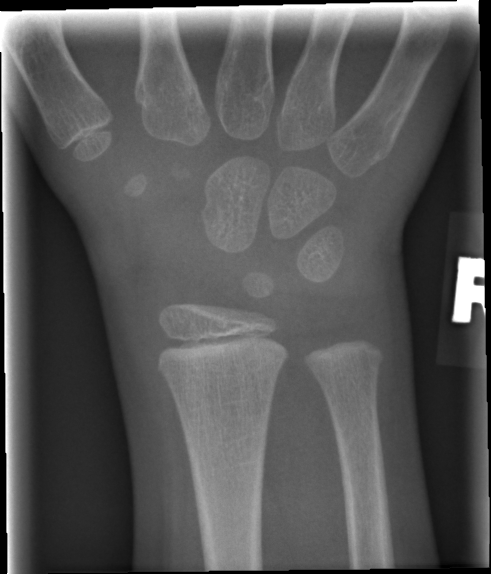
Rt wrist radiograph | AP projection | 6-year-old girl | presentation radiograph
FINDINGS — No Fx annotated.